Left plain radiograph of the wrist, lat projection, follow-up study, image width 80.2 mm.
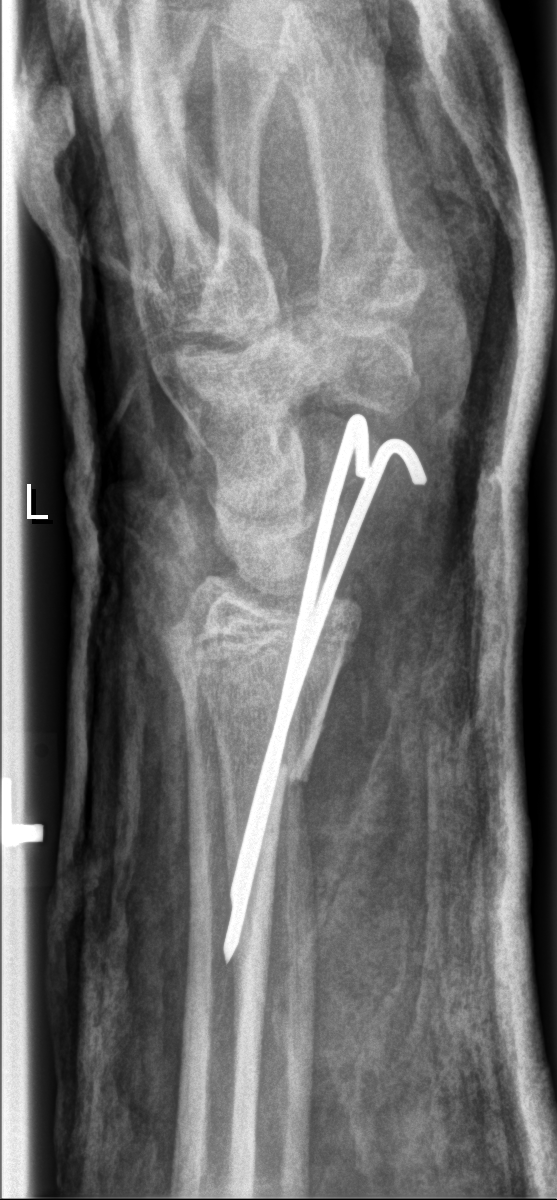 Pixel coordinates, top-left origin, xyxy. One Fx at (left=176, top=671, right=336, bottom=813). Metallic hardware: (left=213, top=404, right=433, bottom=968).